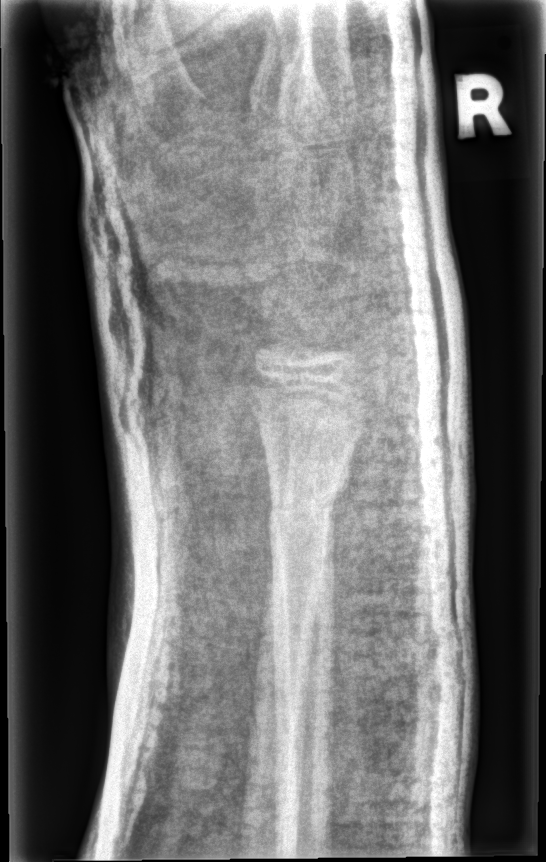 Lateral · Rt pediatric wrist radiograph · 8.8y F · 546 x 862 px.
• Boxes as x1,y1,x2,y2 (top-left / bottom-right, pixel units).
• Fx — 265 461 350 527.
• Fracture classified AO/OTA 23r-M/3.1; 23u-M/2.1.